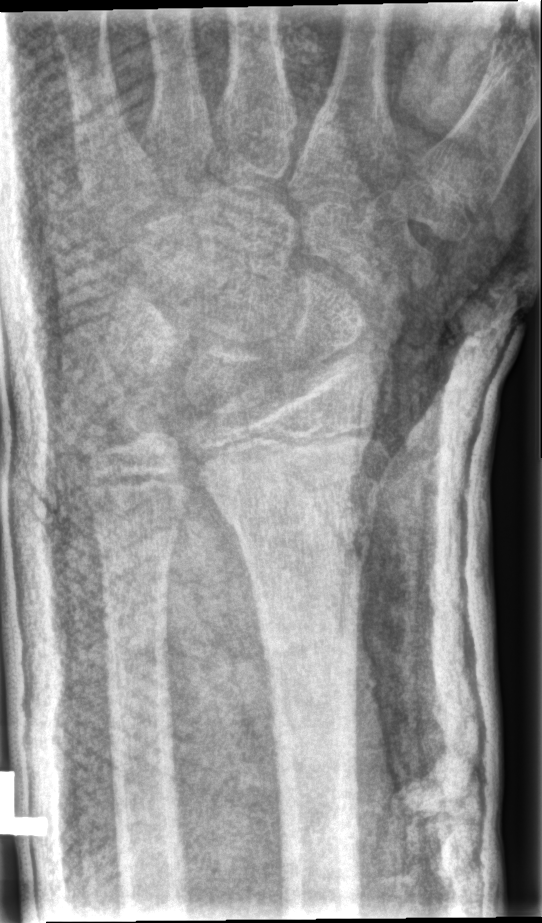 AP projection, L wrist X-ray, pediatric patient (boy, age 12.3), cast in situ —
Fractures — bbox(210, 475, 378, 566), bbox(70, 409, 125, 468).